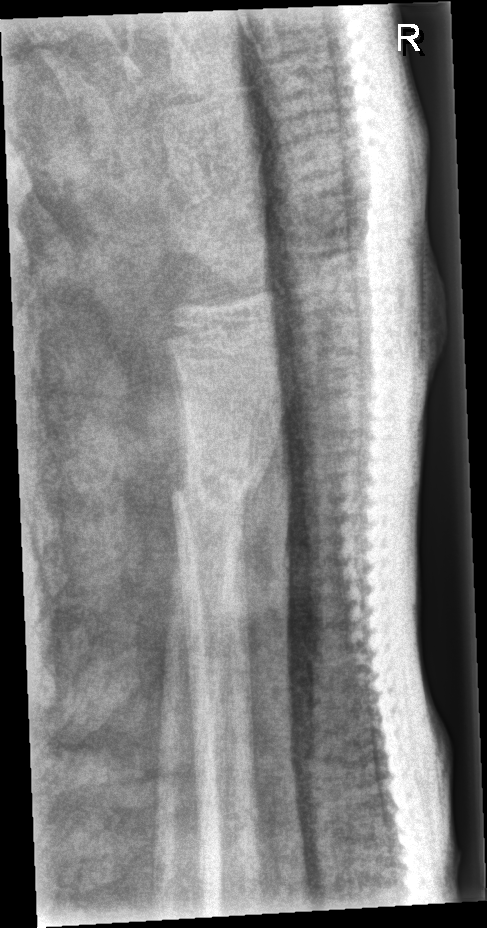 Right wrist plain film, lateral projection, 9.4y M, subsequent exam.
Bounding boxes in image-pixel xyxy.
AO code 23-M/3.1.
Bone fracture identified at 162 436 276 531.